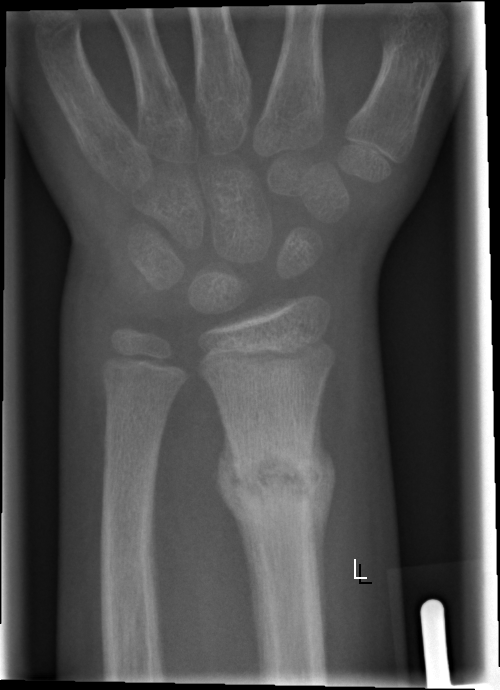
PA/AP view, left wrist radiograph:
(boxes as x1,y1,x2,y2 (top-left / bottom-right, pixel units))
Fracture = 1 @ bbox(217, 427, 337, 536)
Periosteal reaction = 2 @ bbox(214, 430, 262, 665) bbox(311, 405, 337, 640)
Osteopenia = present